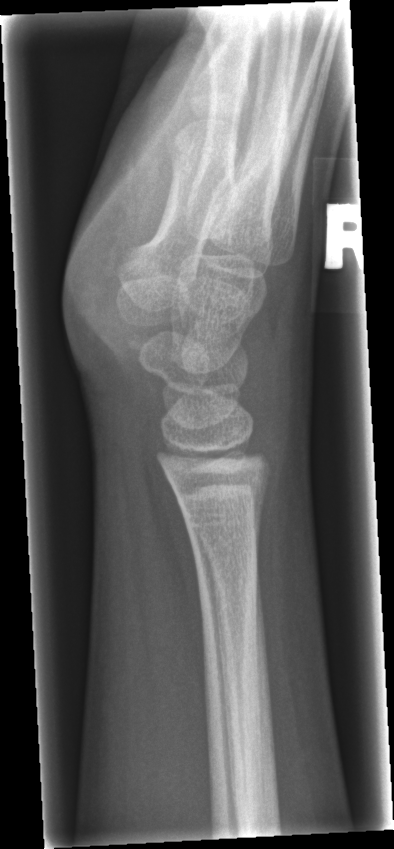 Rt wrist X-ray; lat
Fracture: none labeled